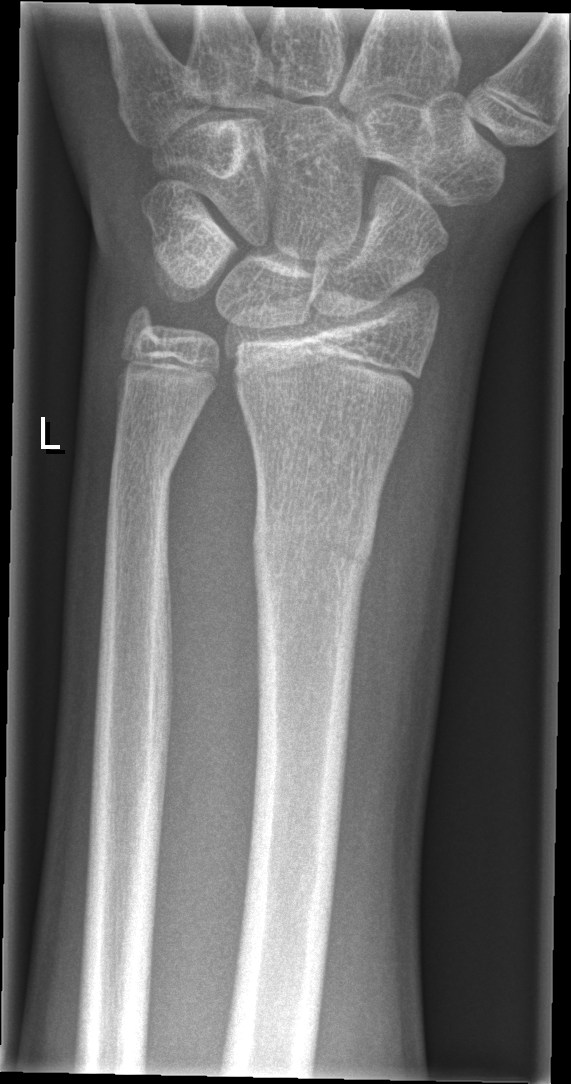
Frontal view | L wrist radiograph | presentation radiograph.
• Bounding boxes in image-pixel xyxy.
• Bone fracture identified at 249,490,380,589 | 107,426,184,507.